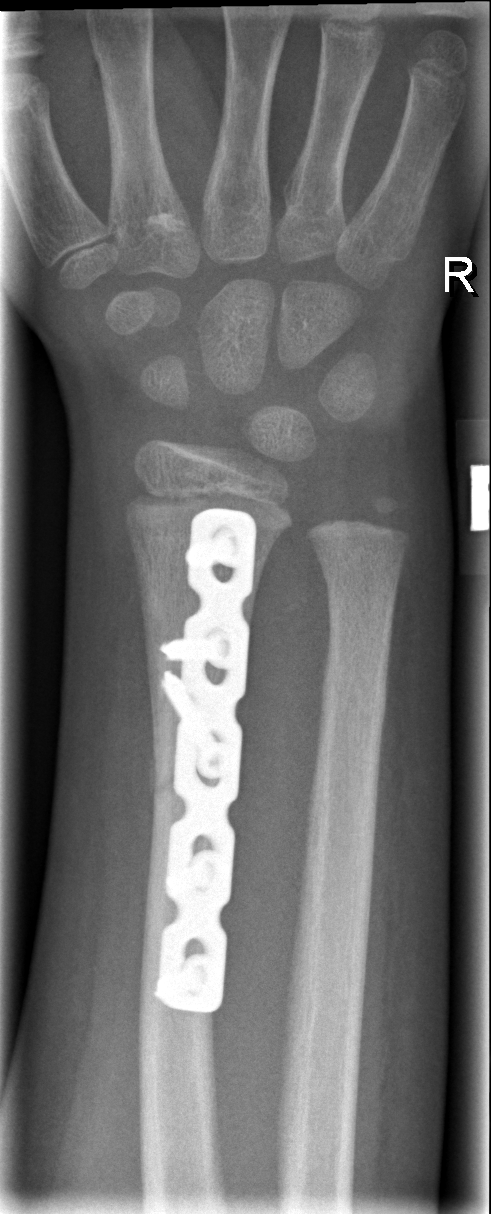

Right wrist XR; PA/AP; image width 70.7 mm.
{
  "_coords": "pixel coordinates, top-left origin, xyxy",
  "metal": "1 @ [x1=153, y1=503, x2=259, y2=1015]",
  "fracture": "1 @ [x1=314, y1=658, x2=393, y2=739]"
}